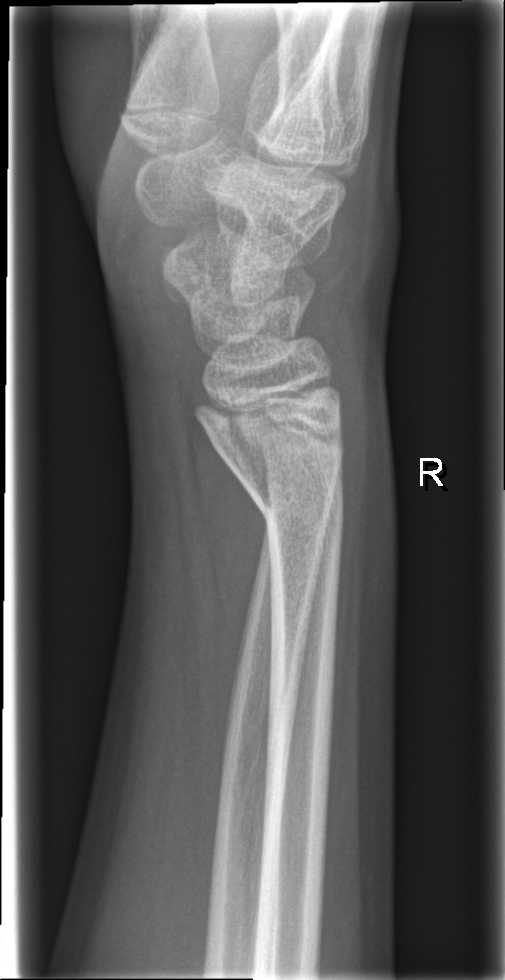 Right wrist X-ray | lat projection | presentation radiograph | detector: Siemens | image size 505x980:
* Bone fracture: 224 454 350 572.
* Fracture classified AO/OTA 23r-M/2.1.